PA view, R wrist X-ray, 15.4y M, presentation radiograph 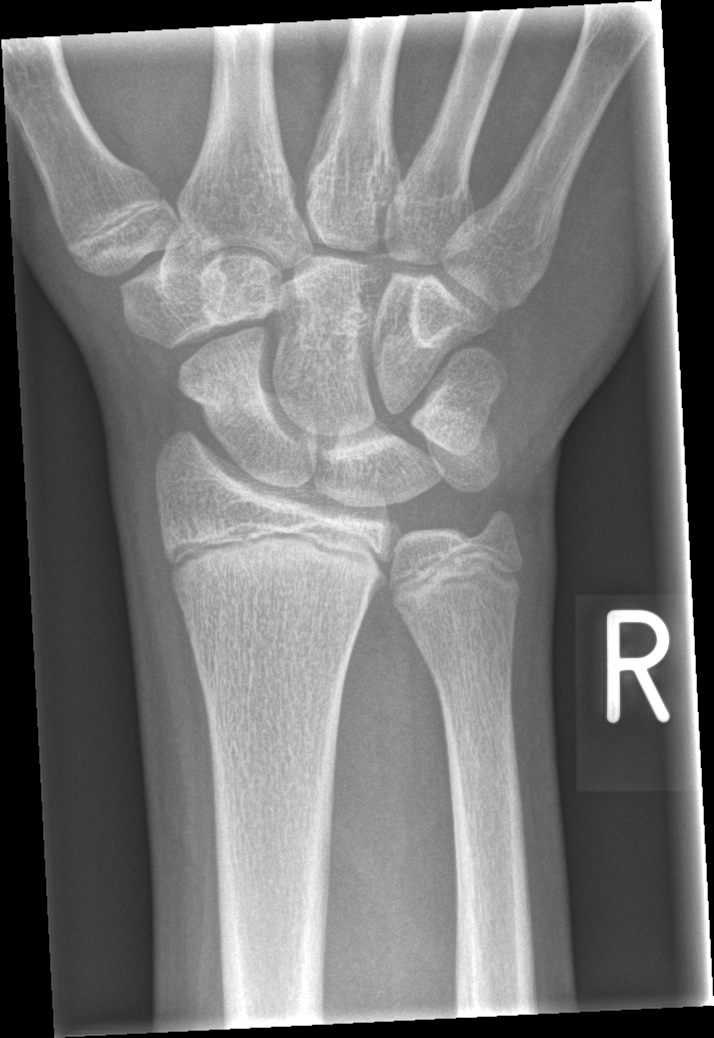

No Fx annotated.